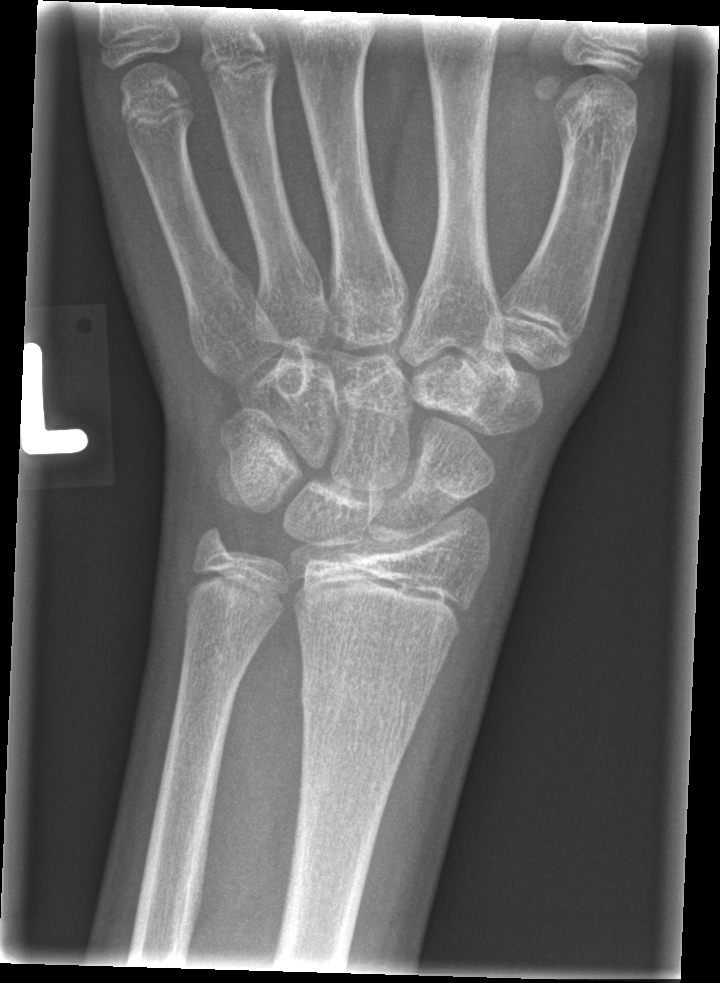

Left wrist radiograph; posteroanterior; 11.7-year-old girl; 720 x 983 px
Boxes as x1,y1,x2,y2 (top-left / bottom-right, pixel units). Fracture identified at bbox(295, 666, 430, 752).